Posteroanterior projection | right wrist plain film:
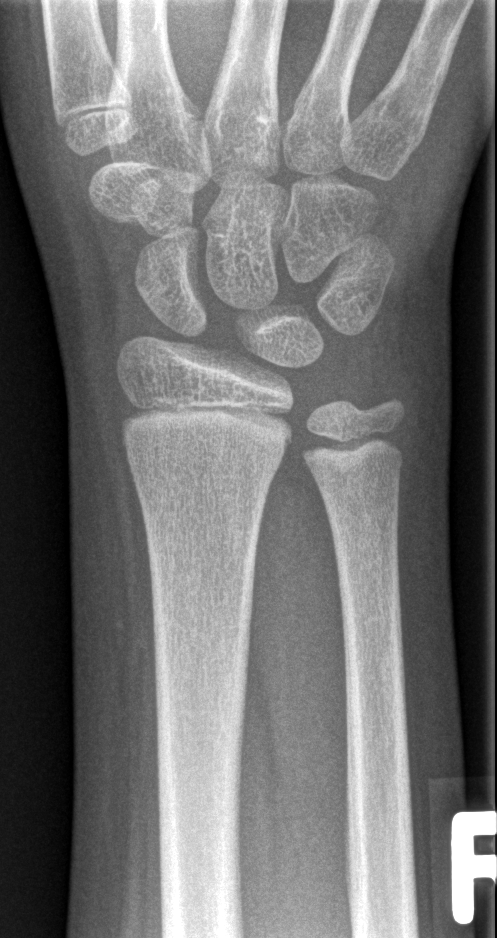 {"fracture": "none labeled"}